Rt pediatric wrist radiograph · AP view — 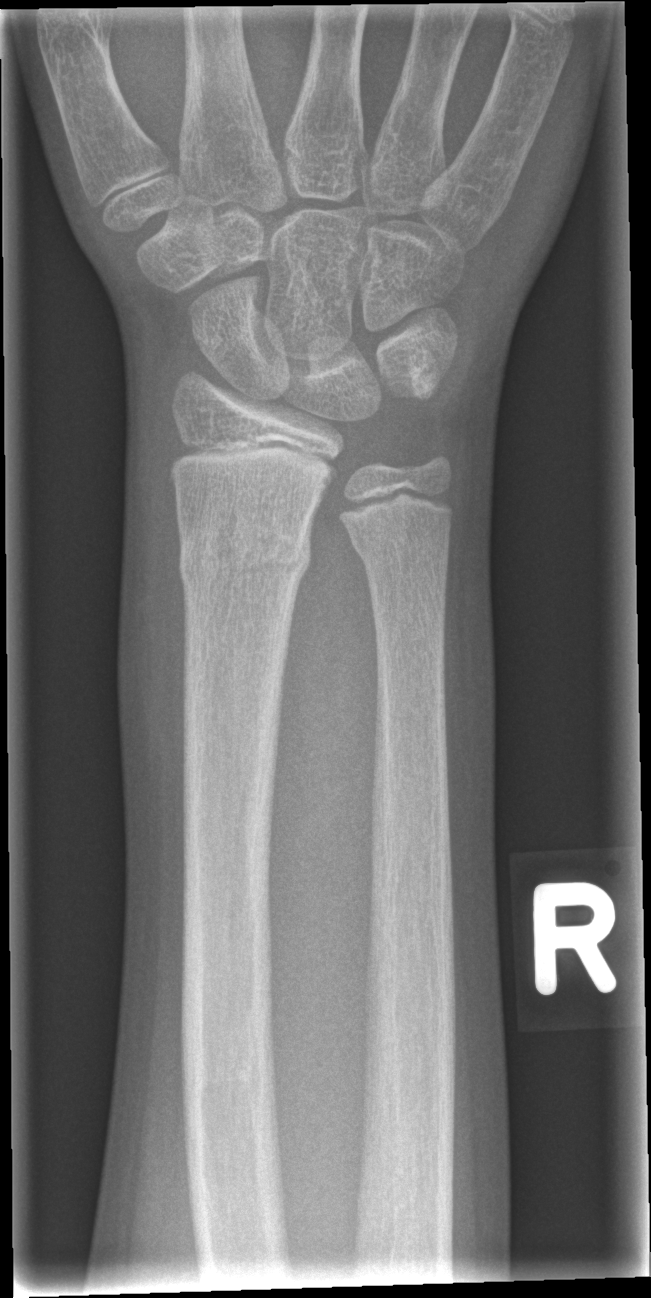 AO/OTA = 23-M/2.1
bone fracture = [x1=175, y1=508, x2=316, y2=603]; [x1=346, y1=530, x2=456, y2=608]